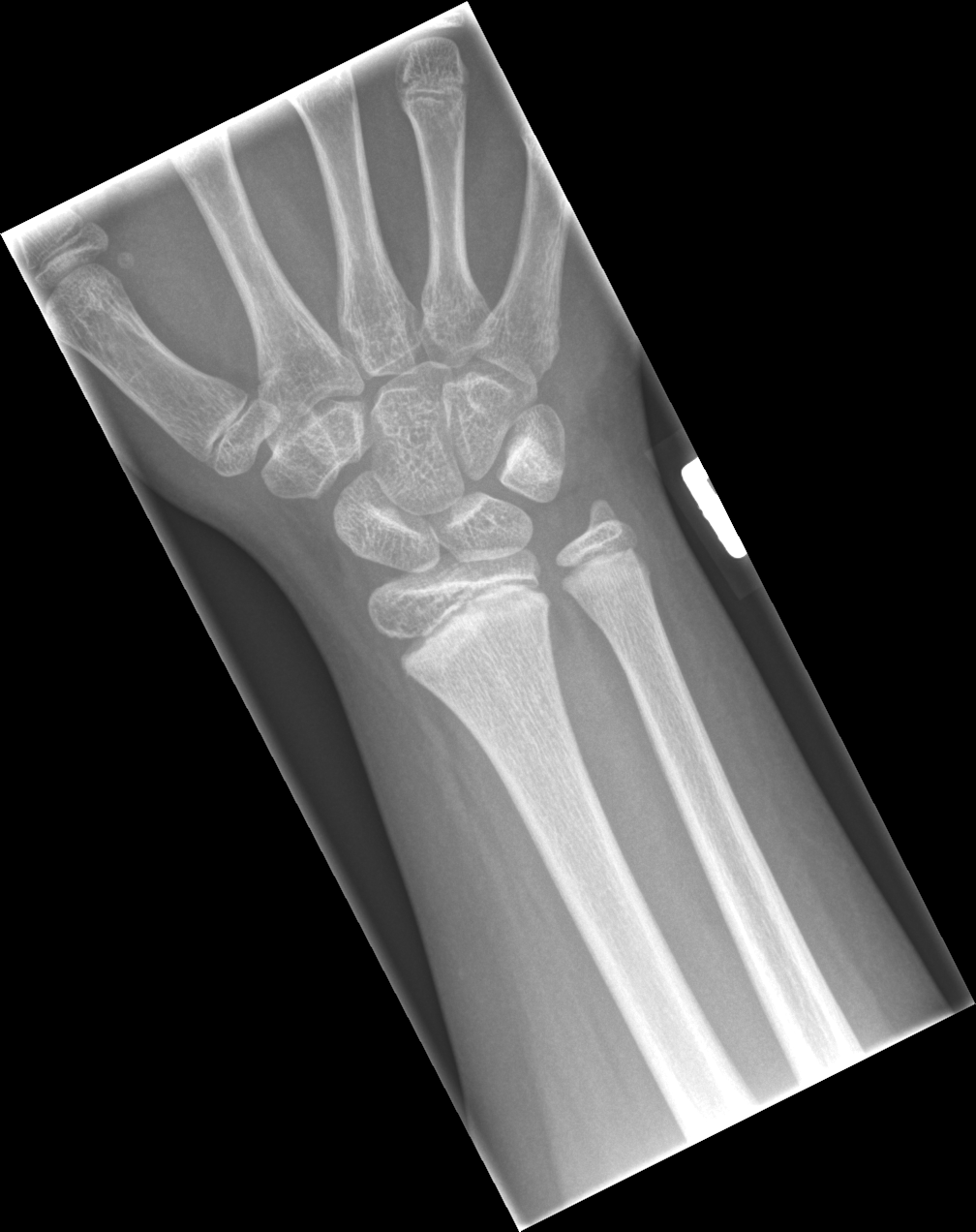 PA/AP · R wrist XR · image 145.2 mm wide.
No fracture annotation.